Left wrist plain film; lat view; follow-up study; imaged through cast; Siemens; 512 by 962 pixels

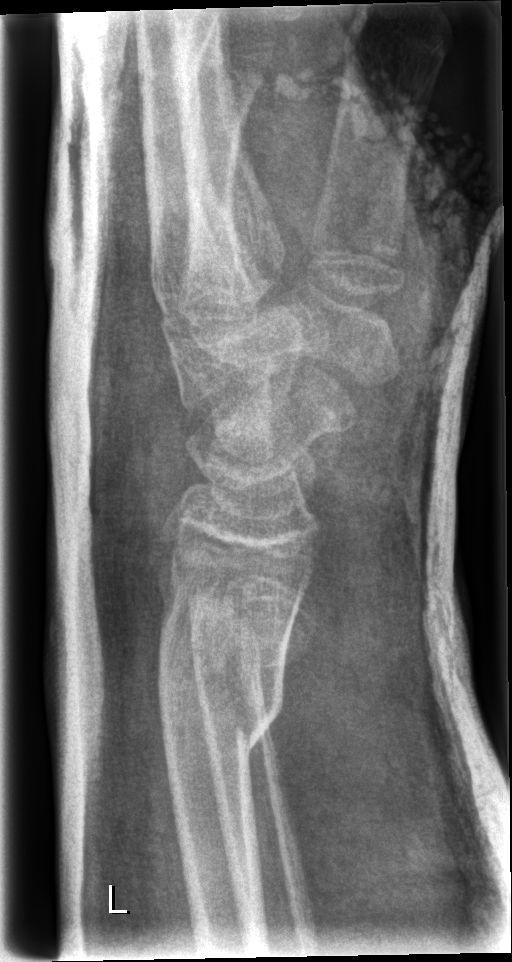
bone fracture: 1 @ [151, 625, 291, 767]